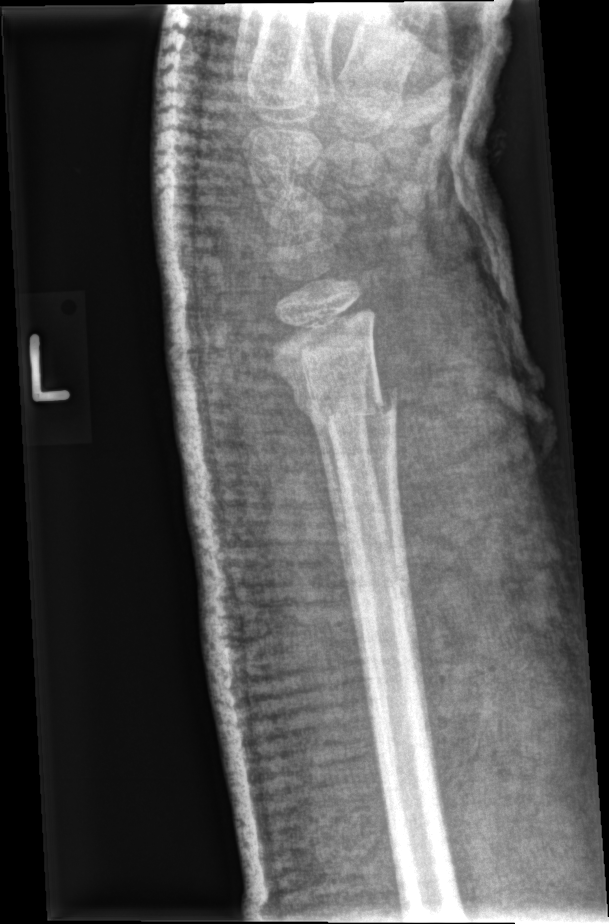

Lat · L wrist XR · 6.3y F · in cast
  ao: 23r-M/3.1; 23u-M/2.1
  fracture: bbox(288, 388, 400, 435)